Right wrist XR | lat projection | presentation radiograph | image width 61.1 mm | 424 by 788 pixels
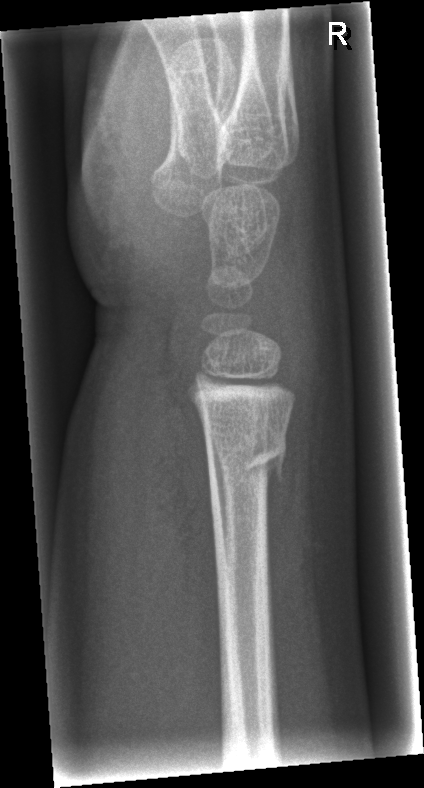 Q: Fracture present?
A: Fracture — [206, 429, 288, 485]
Q: Pronator fat-pad sign?
A: Pronator sign identified at [131, 364, 227, 661]